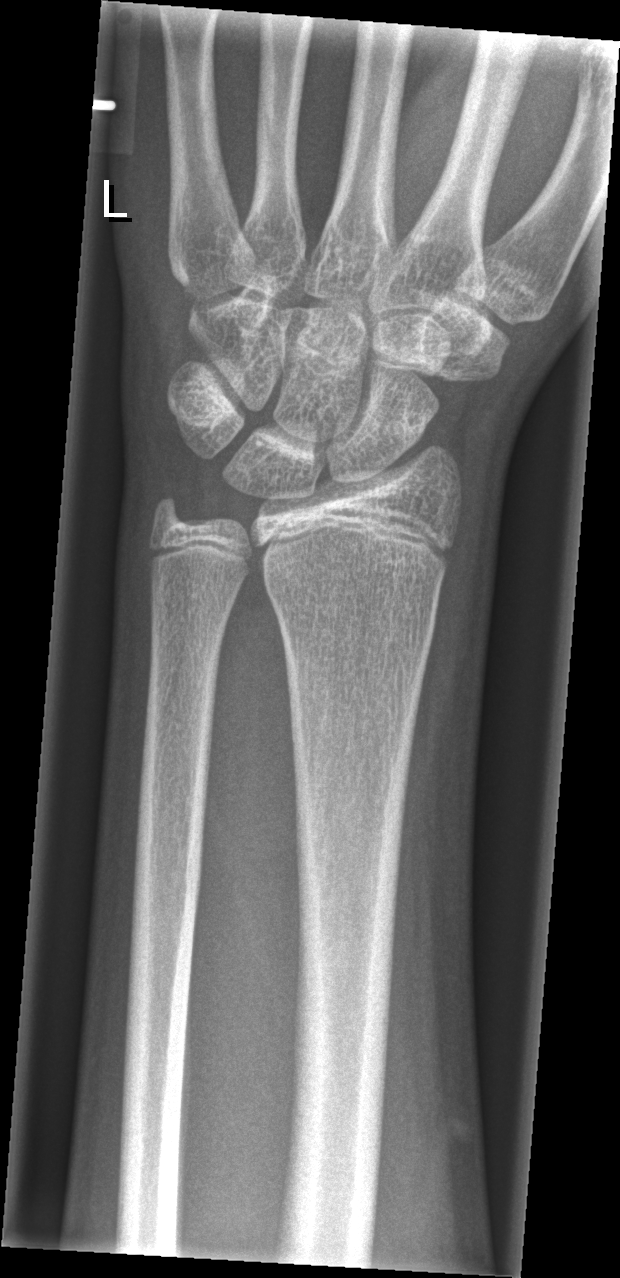 Left wrist plain film, PA/AP projection, girl, 12.7 yo, presentation radiograph.
Fx: none labeled